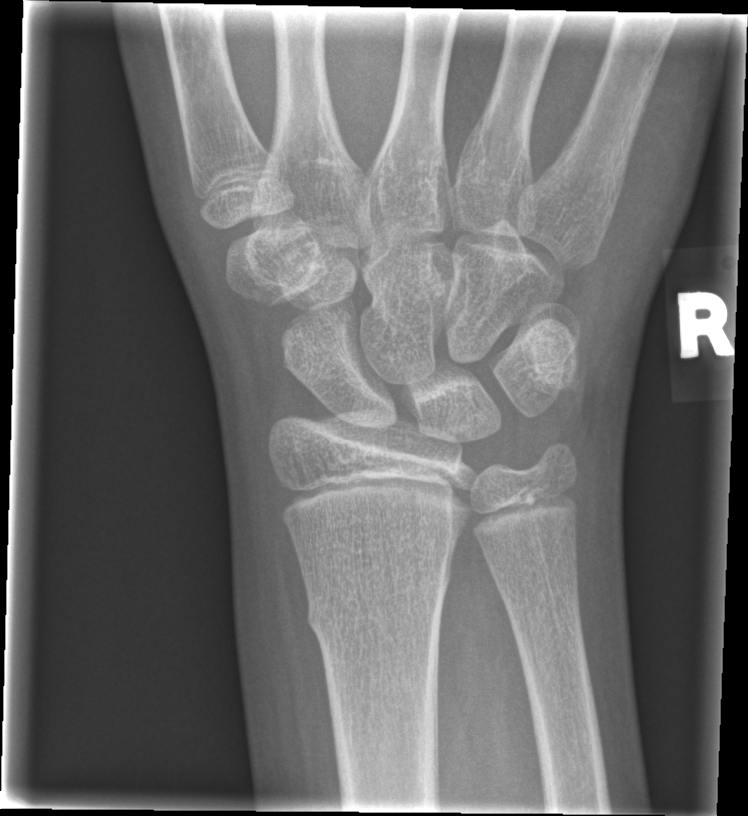

PA/AP projection | R wrist XR:
Fx: [303, 586, 448, 647].
AO code 23r-M/2.1.